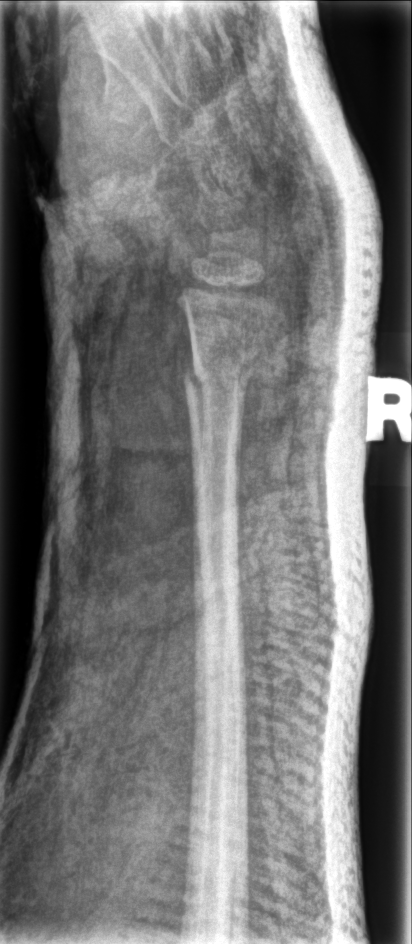
Lat view · right wrist plain film · 5.7y F · image 59.3 mm wide · image size 412x944:
  fracture: (left=177, top=346, right=254, bottom=416)
  ao: 23r-M/3.1; 23u-M/2.1